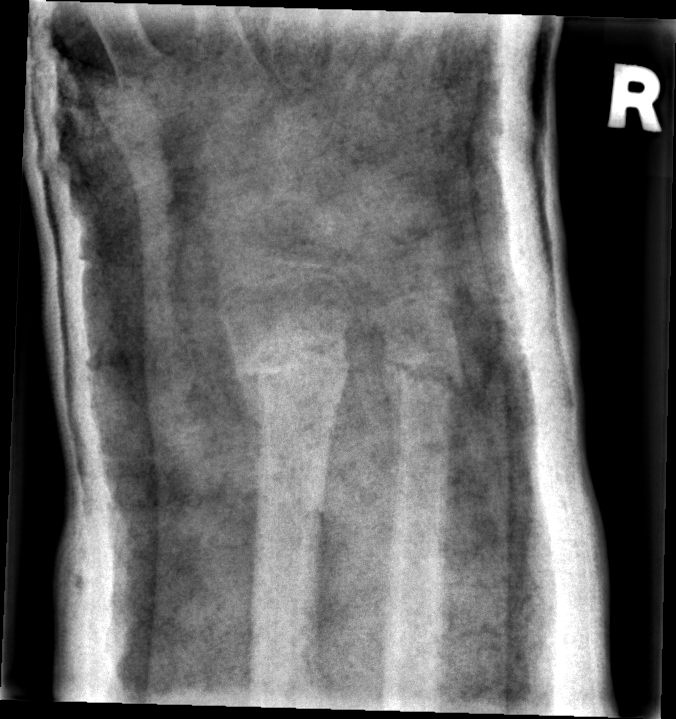

PA/AP view, R plain radiograph of the wrist, follow-up study, 676 by 719 pixels —
- Coordinates are [x1, y1, x2, y2] in image pixels.
- Periosteal reaction — (236, 370, 263, 532) (379, 354, 403, 525).
- Fractures — (224, 311, 355, 407), (381, 339, 466, 412).
- AO code 23r-M/3.1.